Left wrist X-ray; lat; pediatric patient (girl, age 10); index exam
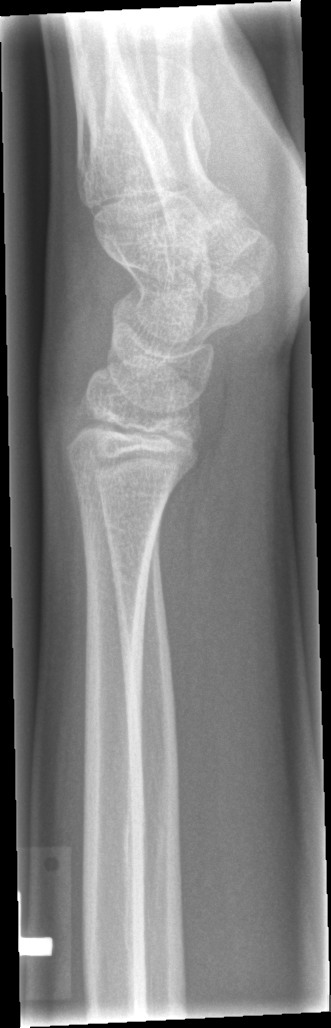

Findings: Fx: none.